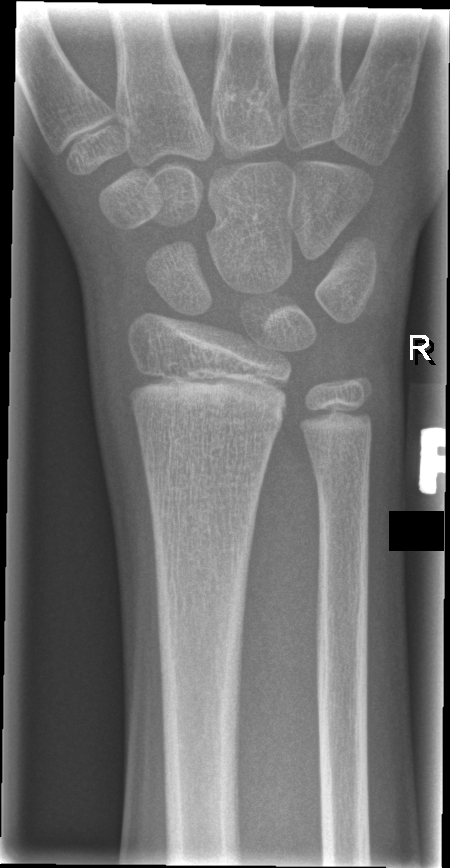

Rt plain radiograph of the wrist · PA/AP projection · 9.5-year-old boy · initial study
Q: Any fracture seen?
A: Fracture: none labeled